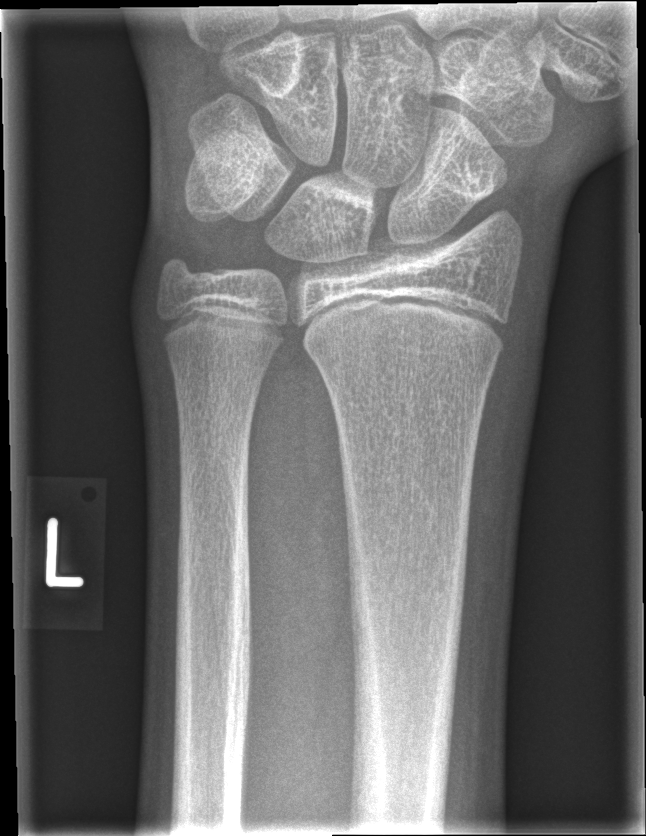

L wrist plain film; PA/AP; acquired on Siemens —
Fx = present but not clearly seen in this view
AO/OTA = 23r-M/2.1